Left wrist plain film; lat; pediatric patient (boy, age 9); cast in situ; detector: Siemens:

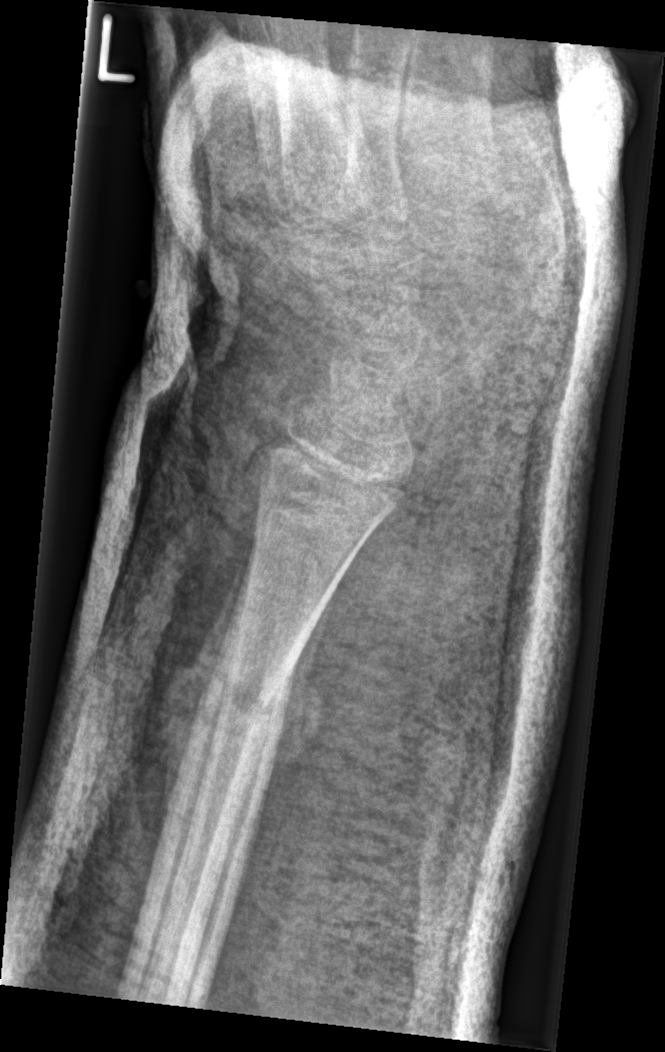

Periosteal reaction — [163, 531, 260, 844]; [259, 585, 338, 795].
Bone fracture — [208, 665, 284, 735].
Fracture classified AO/OTA 23r-M/3.1.